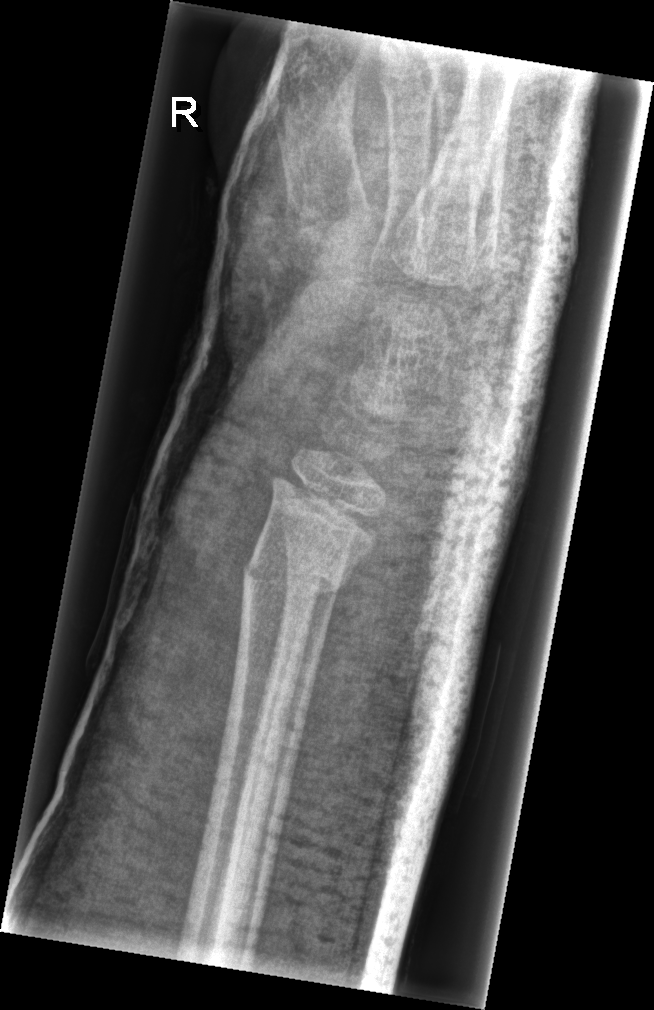 Lat | Rt wrist plain film | cast in situ | 654 x 1010 px:
  # pixel coordinates, top-left origin, xyxy
  fracture: <236,544>-<358,608>
  ao: 23r-M/3.1